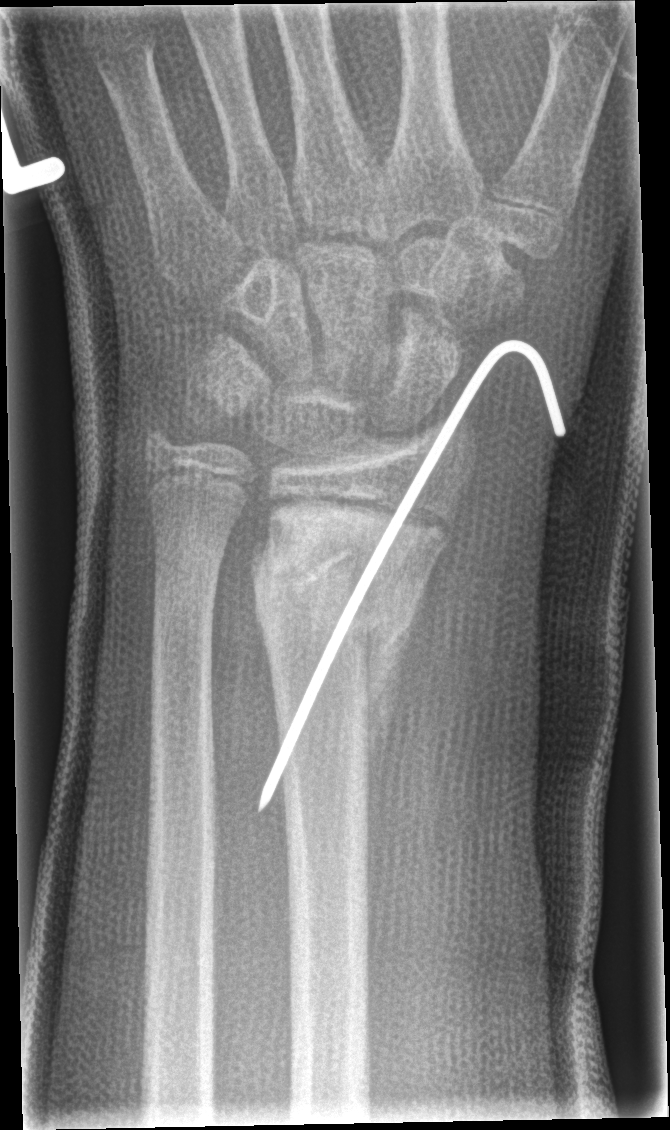 Left wrist X-ray | PA/AP | subsequent exam | cast in situ | Siemens —
Bounding boxes in image-pixel xyxy.
Fx identified at bbox(249, 508, 440, 682).
Periosteal new bone — bbox(366, 622, 413, 911).
One metallic implant at bbox(246, 333, 573, 816).